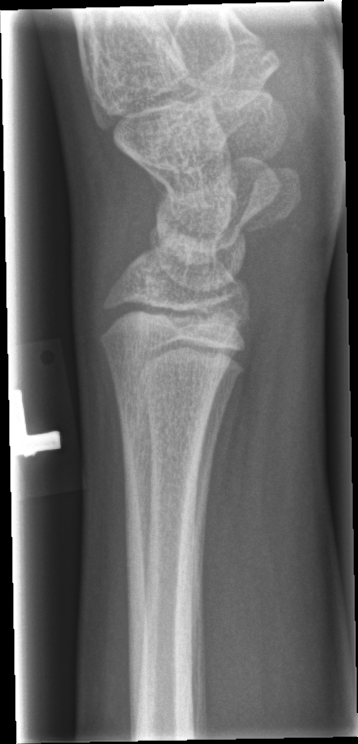

Lat projection · left plain radiograph of the wrist · initial study · detector: Siemens · image width 51.6 mm —
Fx = none labeled